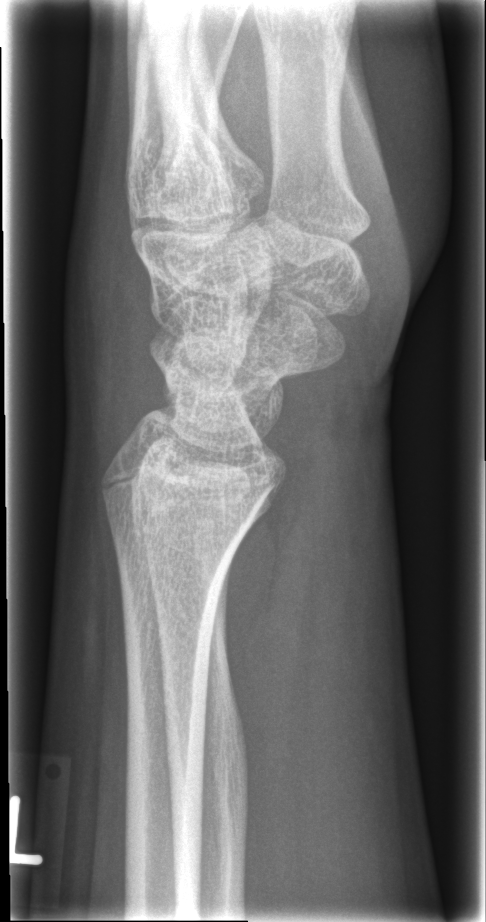
L wrist X-ray; lateral; 16-year-old female; Siemens:
{
  "fracture": "none labeled"
}